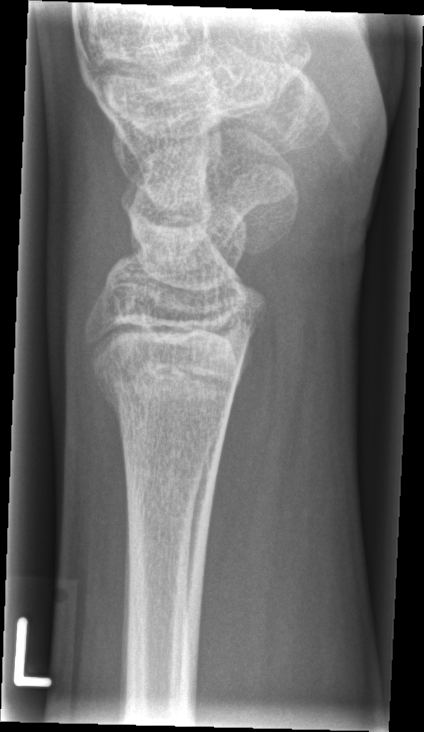
L wrist X-ray | lateral view | 61.1 mm image width:
Findings: Bone fracture: 97 368 238 442. AO/OTA classification: 23r-M/2.1.